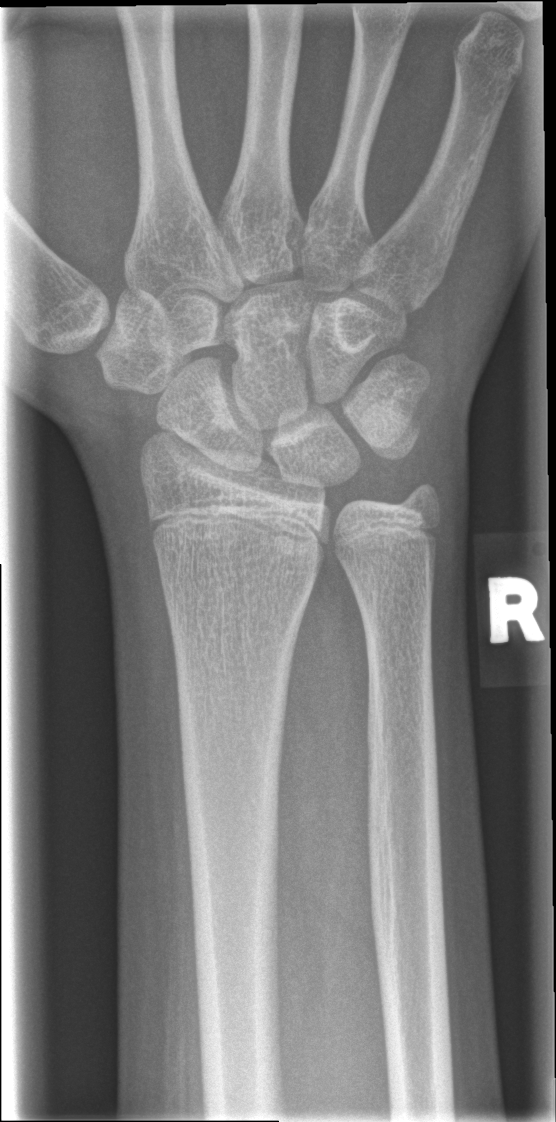

Frontal view | right wrist XR | age 13.3 y, girl
bone fracture: none labeled